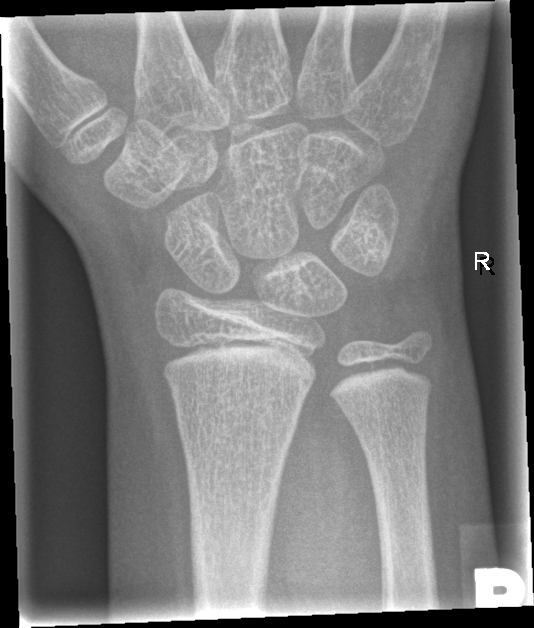
Rt wrist radiograph; posteroanterior view; 9.7-year-old girl; 534x628
Bounding boxes in image-pixel xyxy.
AO/OTA classification: 23r-M/2.1.
Fracture identified at bbox(173, 396, 302, 453).